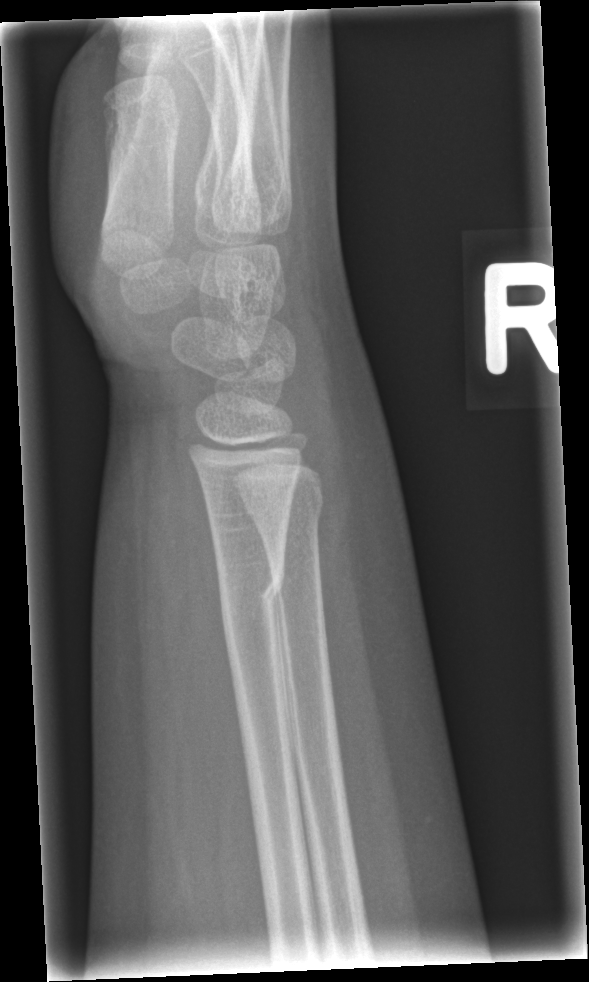
Lateral projection | right wrist plain radiograph of the wrist.
(bounding boxes in image-pixel xyxy)
AO code = 23-M/2.1
fracture = bbox(212, 555, 288, 629), bbox(242, 479, 326, 528)